Lat, Lt plain radiograph of the wrist, 16.7y M, detector: Siemens, image width 64.1 mm, 445x1148 —

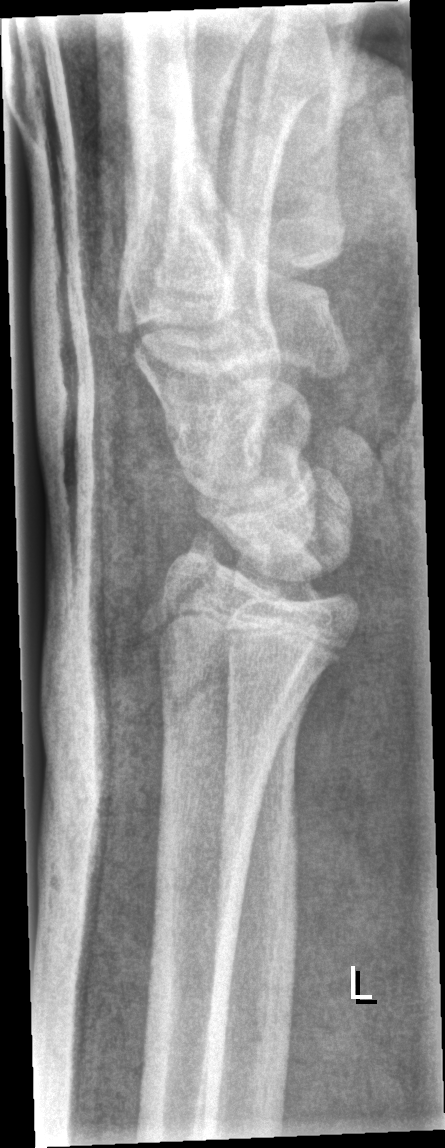

Fx present but not clearly seen in this view.